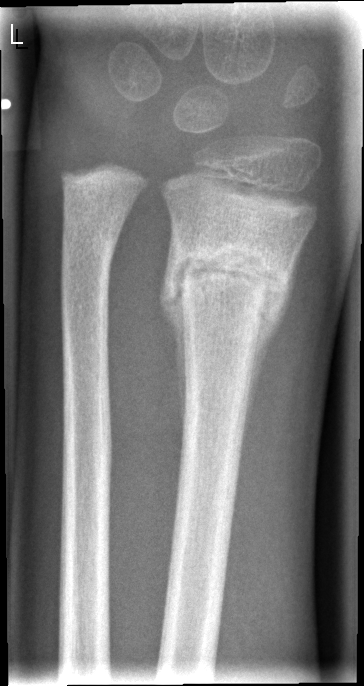 Posteroanterior view; left wrist plain film —
Coordinates are [x1, y1, x2, y2] in image pixels. Periosteal new bone: 239 240 304 463; 160 278 191 440. Fracture classified AO/OTA 23r-M/3.1; 23u-M/2.1. Bone fracture identified at 166 238 292 323. Reduced bone mineral density.